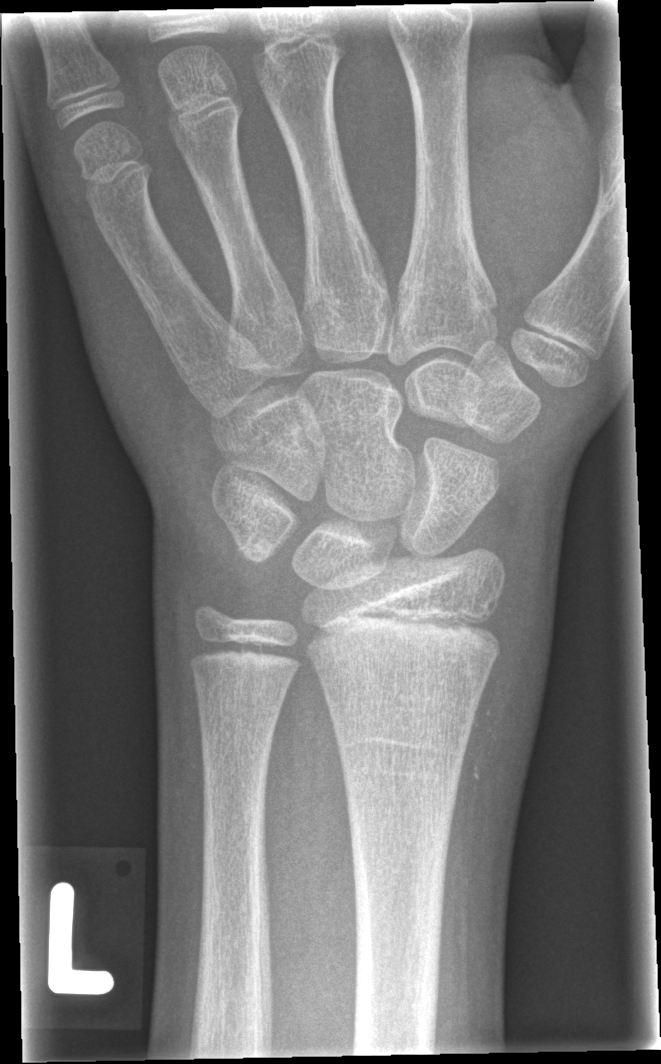
PA/AP projection | left wrist plain radiograph of the wrist:
  fracture: none labeled